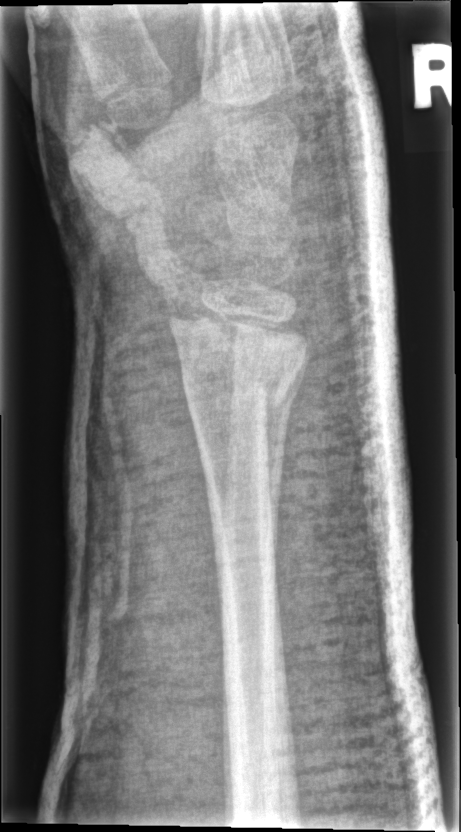 Right plain radiograph of the wrist, lateral view, age 7.5 y, girl, cast present, 461x832:
• One fracture at <176,351>-<293,412>.